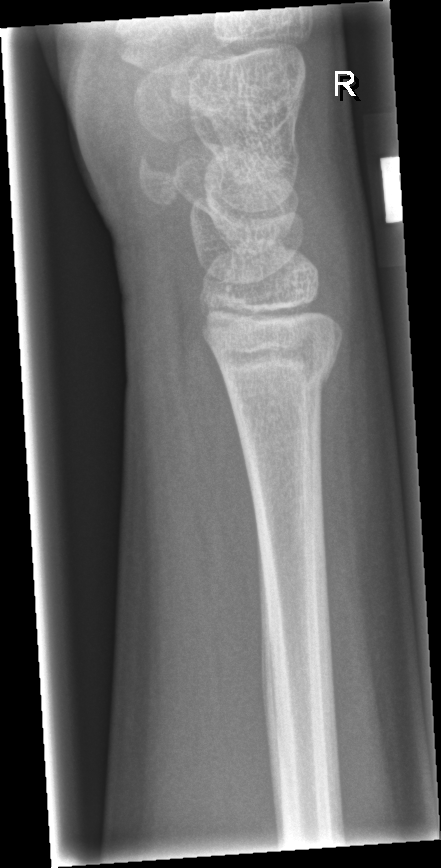

Right wrist radiograph · lateral view · pediatric patient (boy, age 11.7) —
Pixel coordinates, top-left origin, xyxy. Fracture: (209, 348, 341, 397).